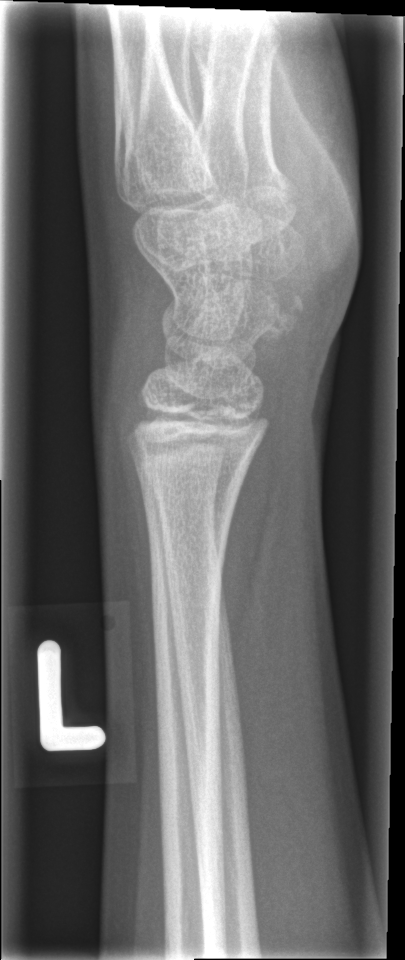
Left pediatric wrist radiograph | lat projection | pediatric patient (male, age 11.4)
Fx: none.